Posteroanterior view · left wrist radiograph · in cast · detector: Siemens.

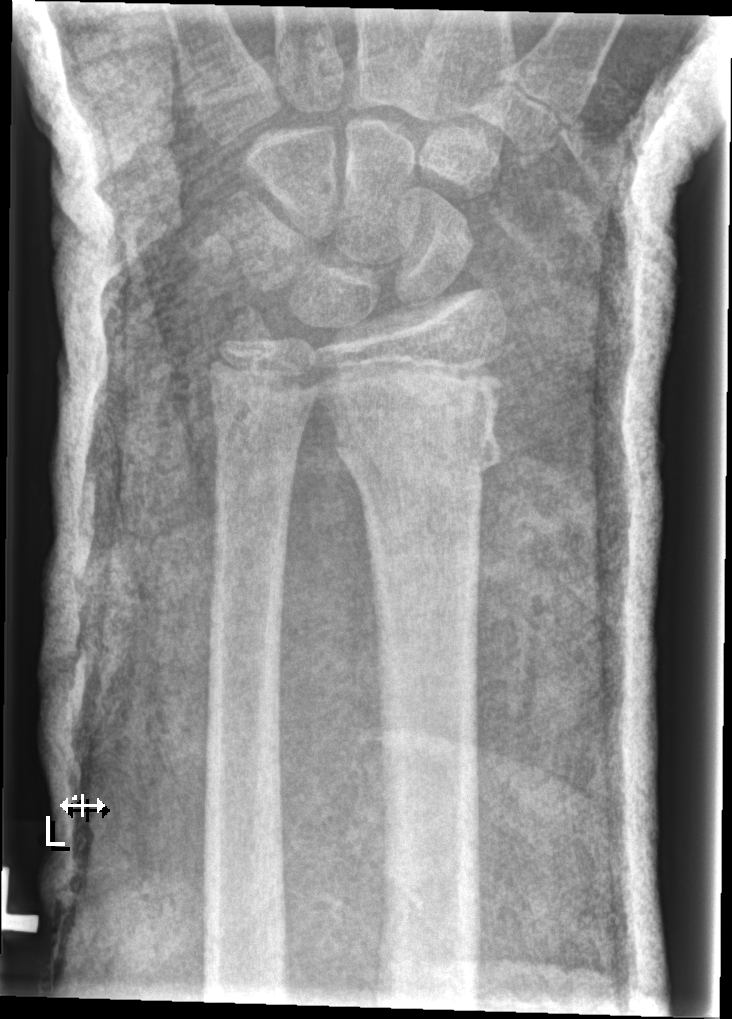 Coordinates are [x1, y1, x2, y2] in image pixels.
AO code 23r-M/3.1; 23u-E/7.
Bone fracture: bbox(325, 384, 505, 489).